Lat view, Rt pediatric wrist radiograph, follow-up
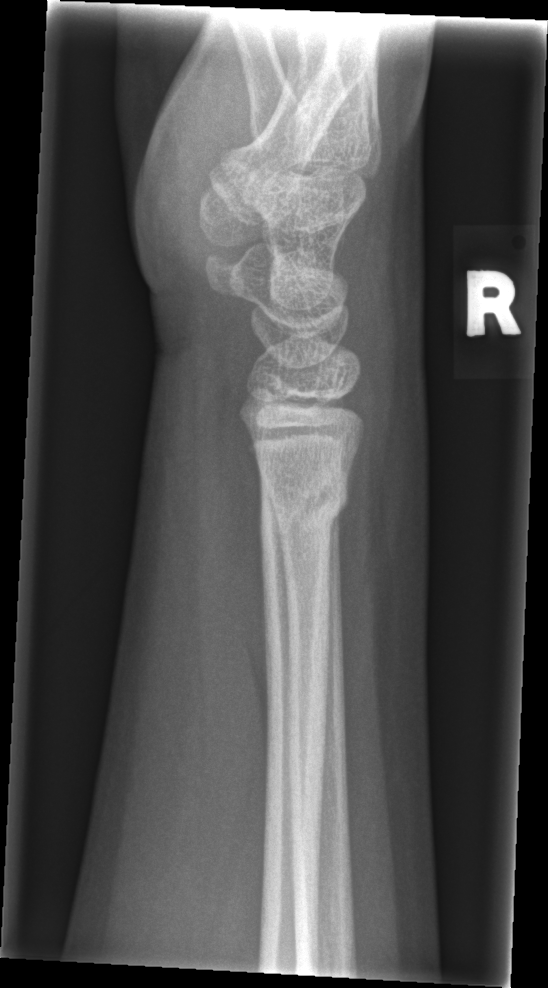 Findings: (bounding boxes in image-pixel xyxy) Fracture — 256 474 354 552.